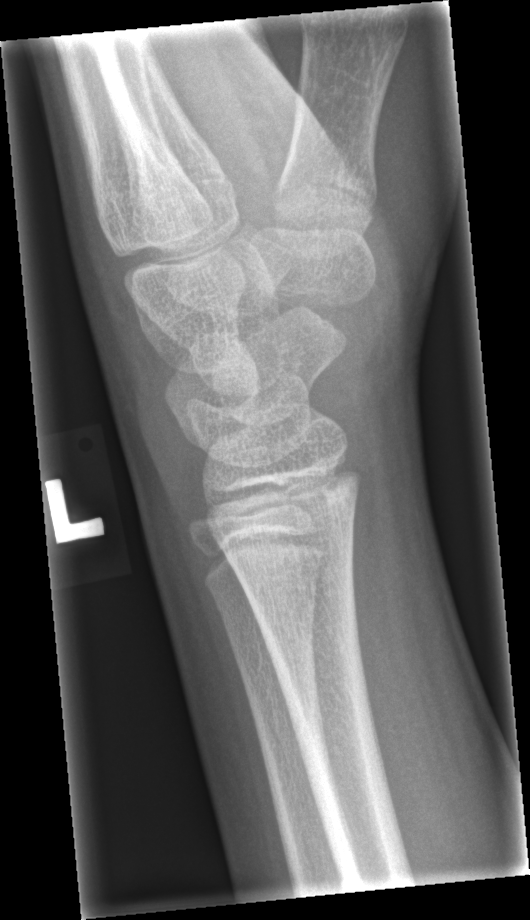
L wrist radiograph, lat, pediatric patient (boy, age 11.8), initial study, detector: Siemens —
Findings: No fracture bounding box.